Lat projection | right wrist plain radiograph of the wrist | 14.1-year-old boy | cast in situ.
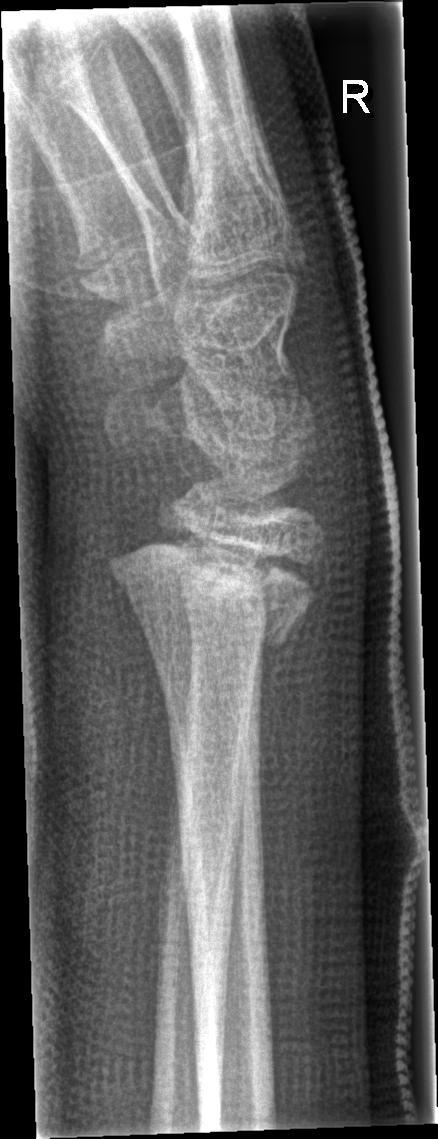 One Fx at (106, 520, 325, 657). AO/OTA classification: 23-E/2.1; 23u-E/7.